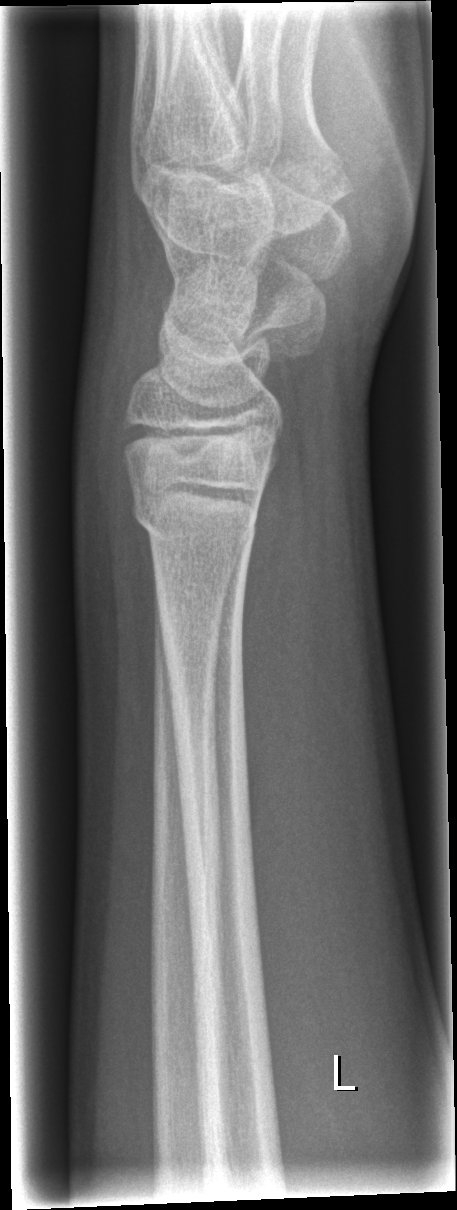 Lateral, left wrist XR, 14.5-year-old boy, detector: Siemens, image width 65.8 mm, image size 457x1210 —
{"pronatorsign": "<239,443>-<321,883>", "fracture": "<126,467>-<264,556>"}